Left wrist plain film · PA/AP · age 8.9 y, girl · cast present · 821 by 1386 pixels:

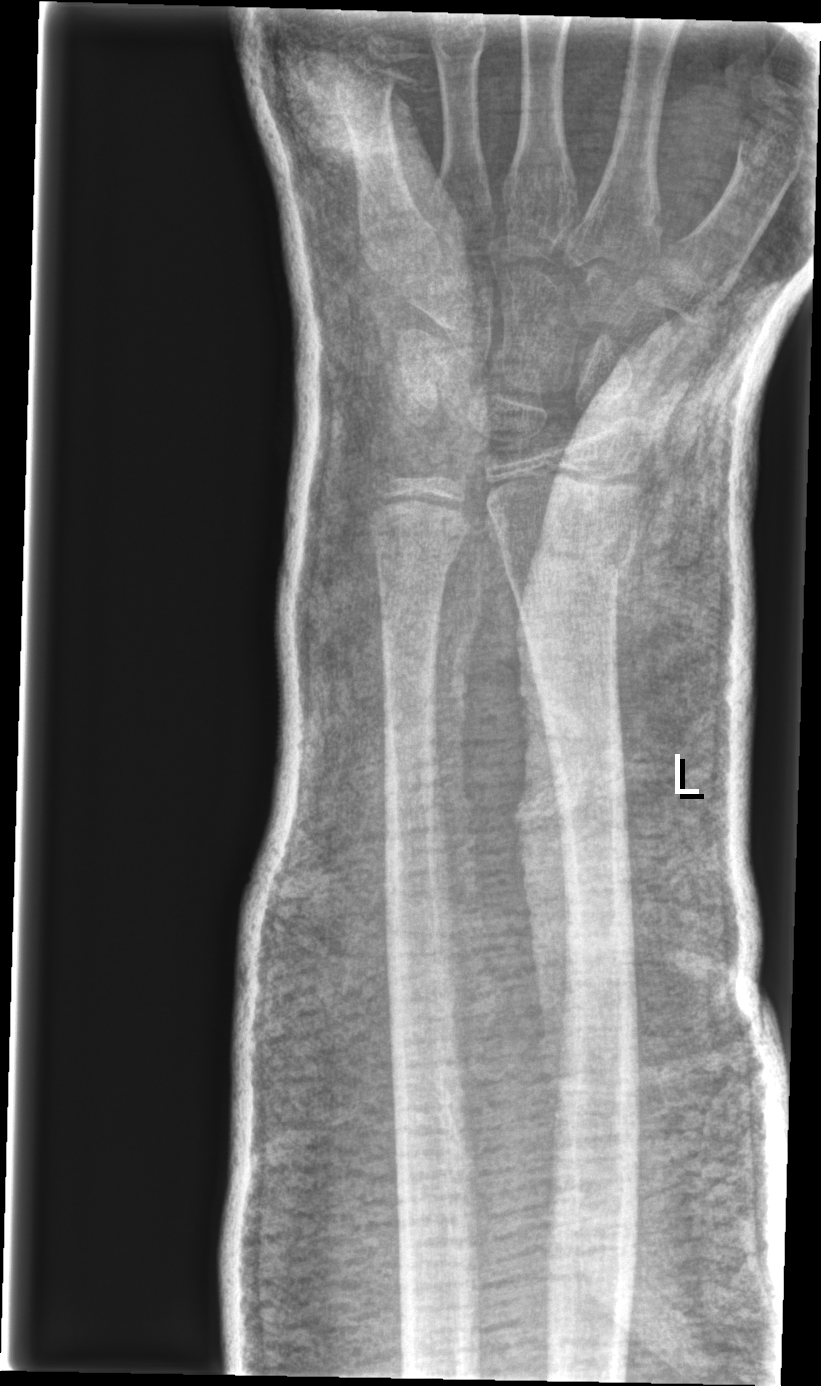

• Coordinates are [x1, y1, x2, y2] in image pixels.
• Two Fx at (left=494, top=511, right=641, bottom=594); (left=366, top=527, right=465, bottom=594).